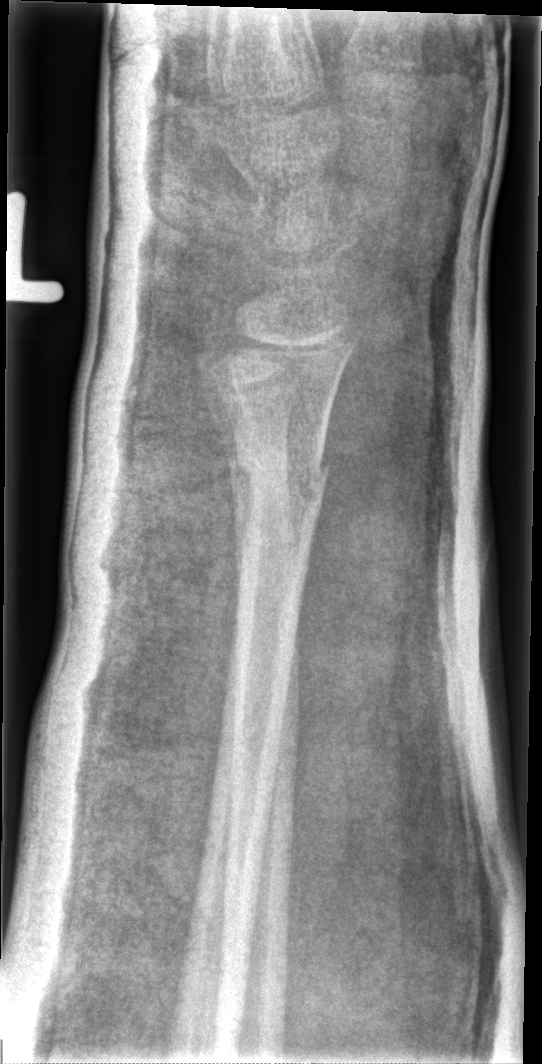 Lat view · Lt wrist plain film · age 9.8 y, boy · cast in situ · image 78.0 mm wide.
Bone fracture: 1 @ bbox(227, 439, 336, 509)